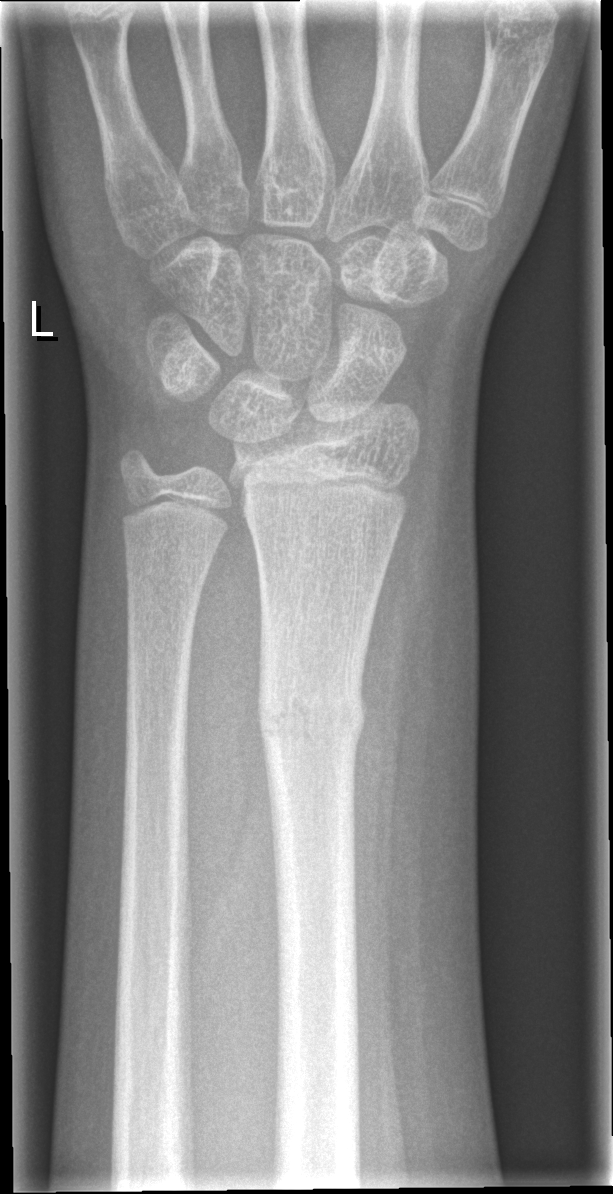 AP, left wrist pediatric wrist radiograph, pediatric patient (male, age 11.3), initial study:
  ao: 22r-D/2.1
  fracture: <255,686>-<370,753>